Left wrist plain film | PA/AP —
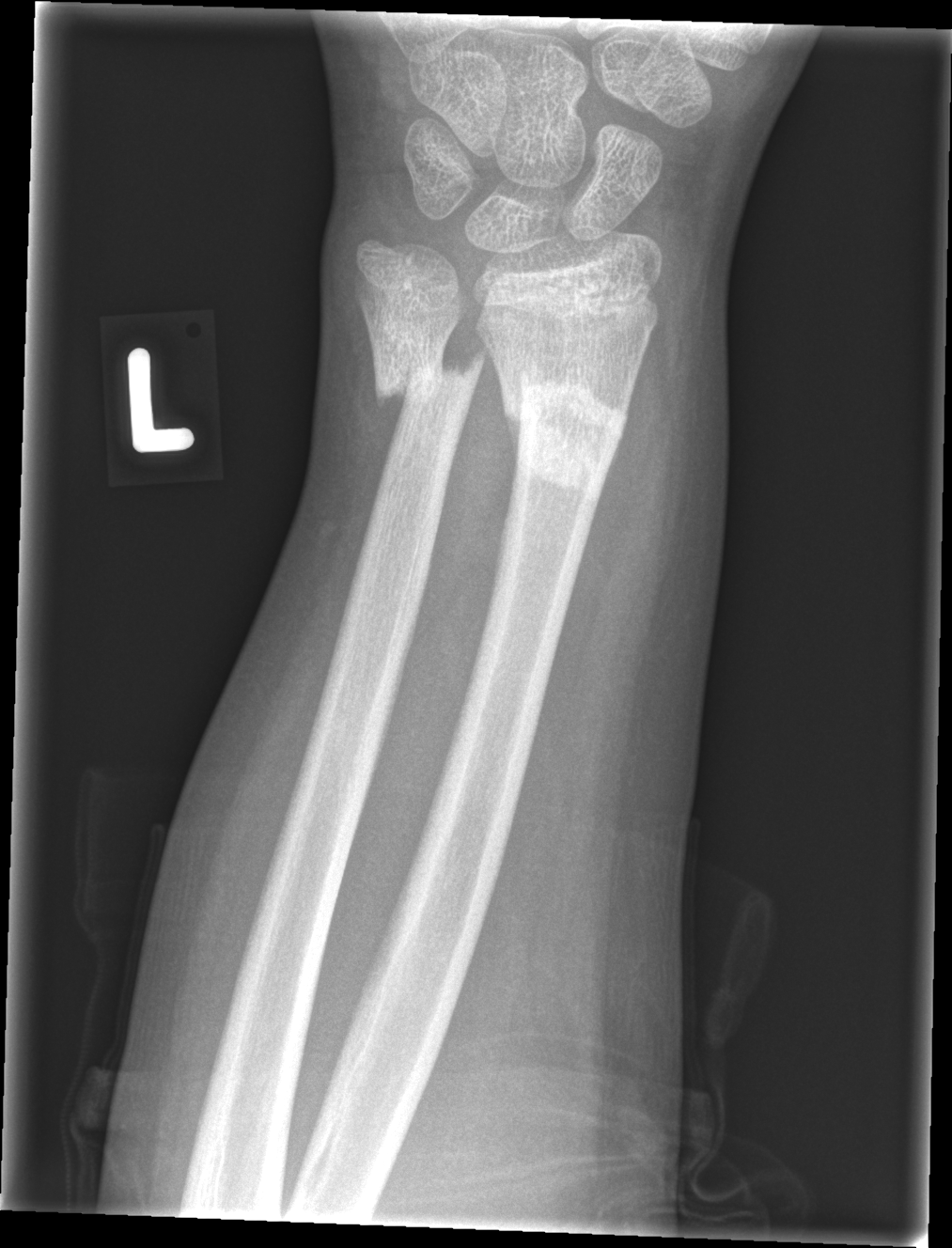
Findings: Fracture classified AO/OTA 23-M/3.1. Bone fracture identified at (left=498, top=367, right=630, bottom=500) (left=369, top=342, right=491, bottom=418).